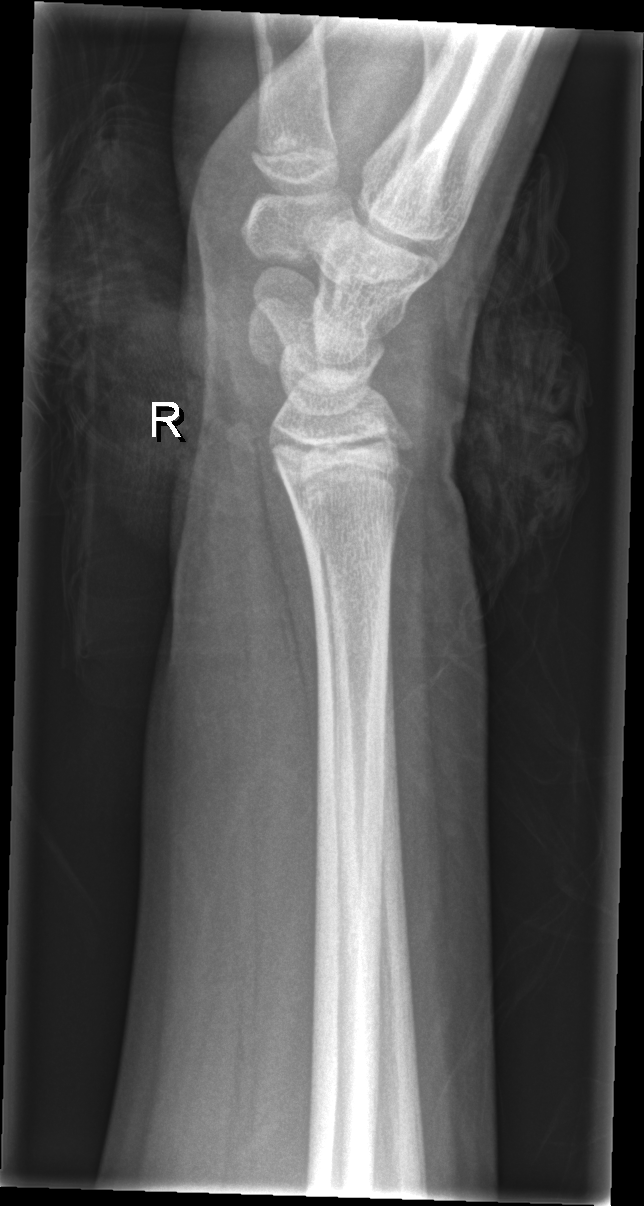
Lateral projection | Rt wrist X-ray | 11.6-year-old female | index exam:
Bone fracture: none labeled